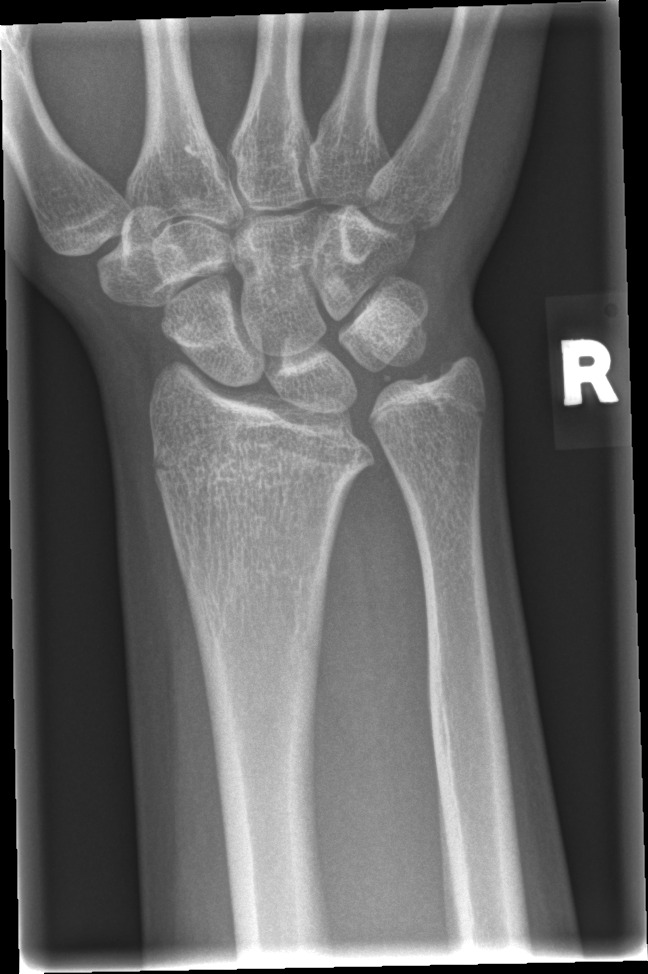
R pediatric wrist radiograph · AP · 16.4y F
Fx — [x1=139, y1=364, x2=379, y2=486]. Bone variant identified at [x1=135, y1=359, x2=385, y2=513] [x1=341, y1=333, x2=494, y2=490].